Left wrist XR, lateral projection, 13.1-year-old girl. 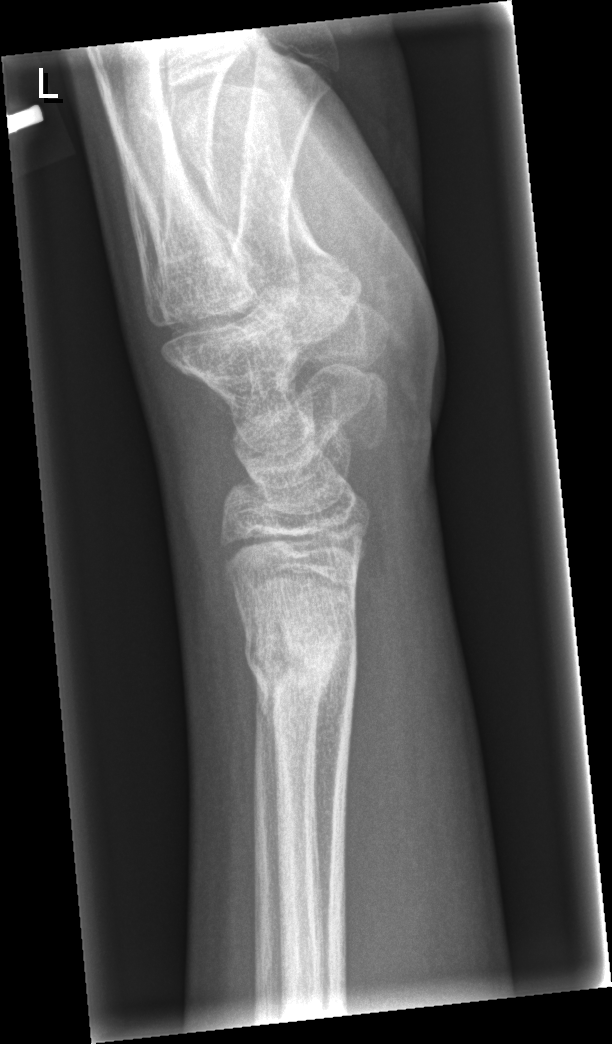

- Bounding boxes in image-pixel xyxy.
- Bone fracture: [243, 620, 360, 709].
- AO code 23r-M/2.1; 23u-M/2.1; 23u-E/7.